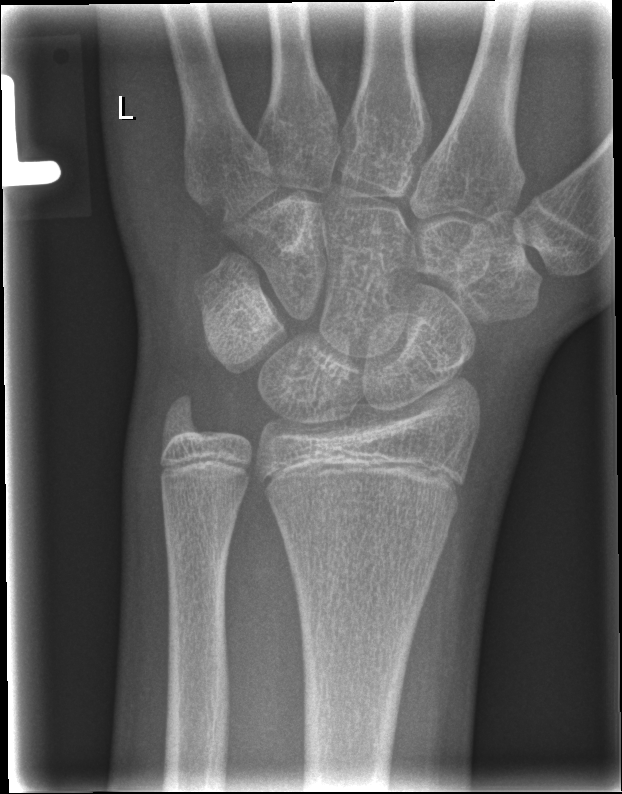

L wrist radiograph · PA · age 15.1 y, female · presentation radiograph
Fracture: none labeled.